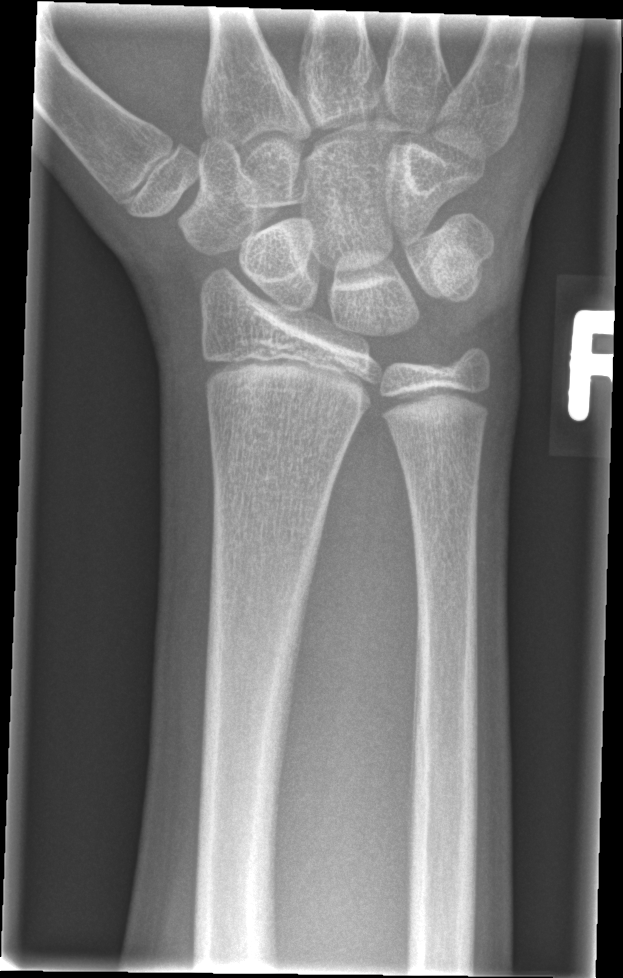
AP view | right wrist X-ray | initial study
Fx: none.